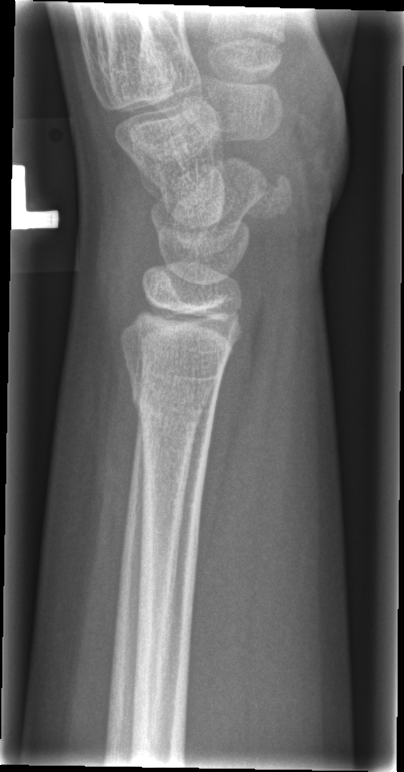
Left wrist radiograph | lateral | 404 x 772 px:
• Boxes as x1,y1,x2,y2 (top-left / bottom-right, pixel units).
• Fx — 127 370 219 431.